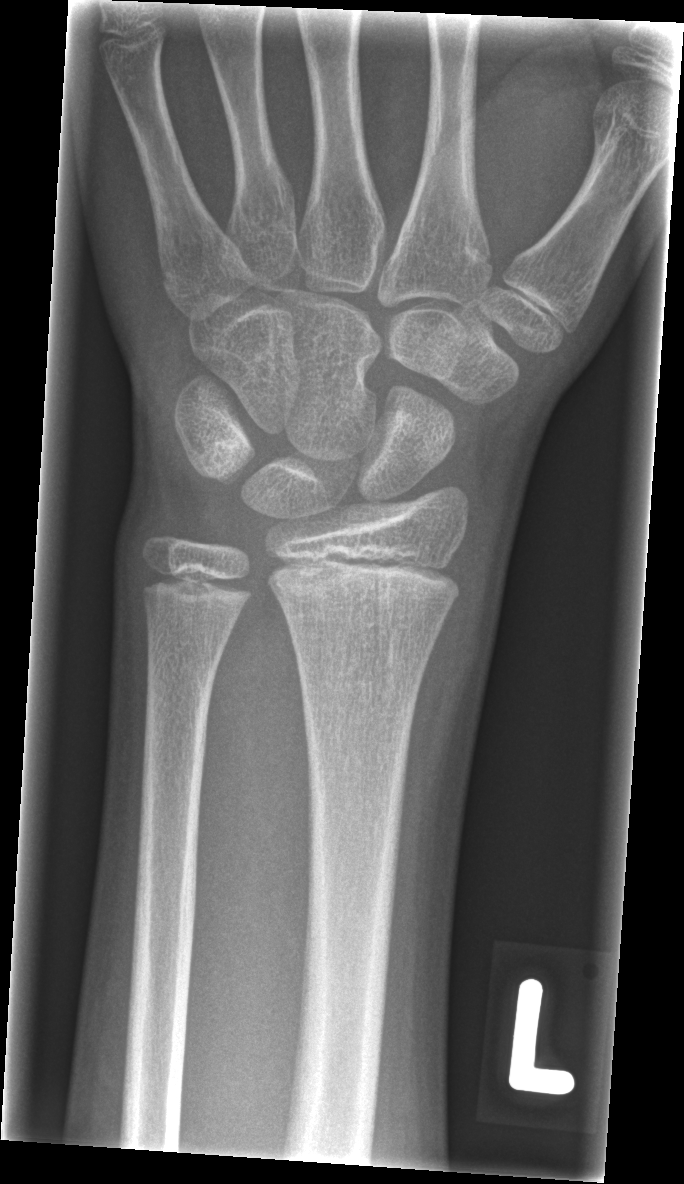 Left wrist pediatric wrist radiograph; frontal view; 11.2-year-old male
AO classification: 23r-M/2.1
Fx: present but not clearly seen in this view